PA projection · right wrist plain film · image size 605x984 —
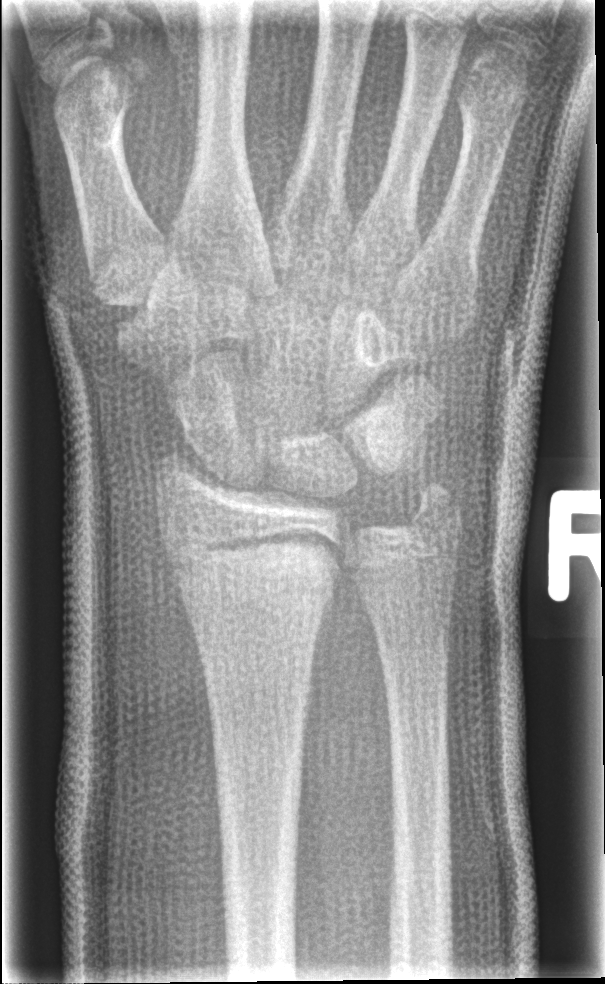

(coordinates are [x1, y1, x2, y2] in image pixels)
Q: Any fracture seen?
A: Two fractures at (168, 528, 342, 613) (401, 478, 465, 541)
Q: AO code?
A: Fracture classified AO/OTA 23r-E/2.1; 23u-E/7